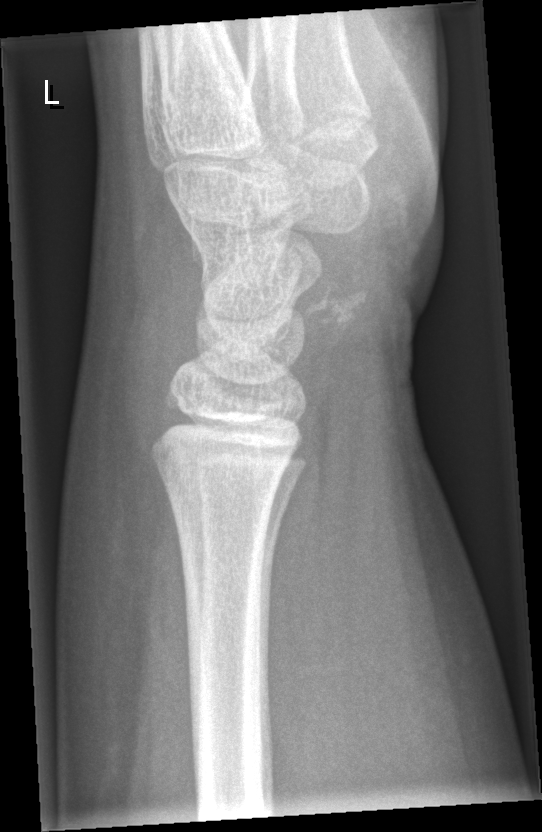
Lt wrist plain film; lat projection; boy, 10.1 yo
{
  "fracture": "none labeled"
}